Left wrist X-ray; lateral projection; 4.3-year-old boy; initial study; Siemens — 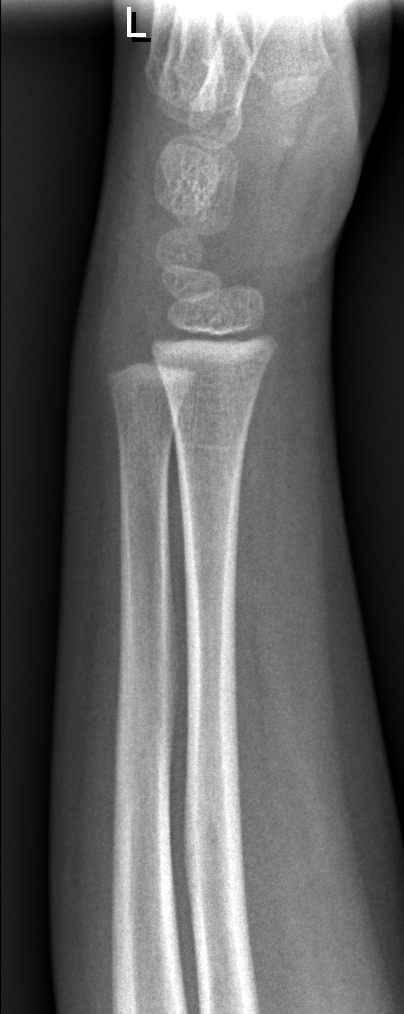 * Fx: none.